Left wrist X-ray | lat | age 11.1 y, male | detector: Siemens.

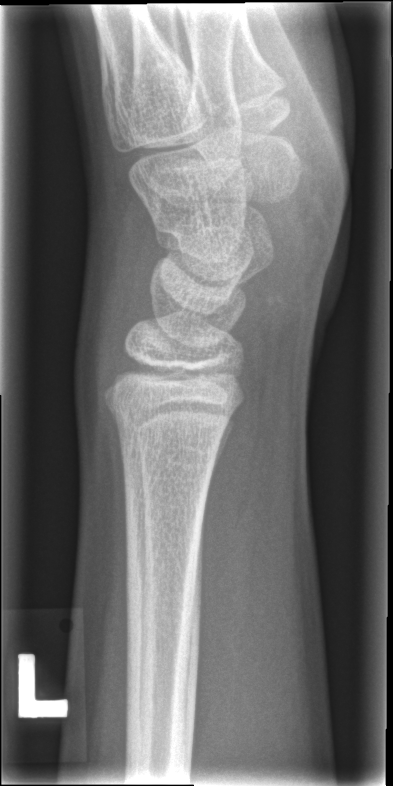
  ao: 23r-M/2.1
  fracture: 1 @ 99 384 235 445